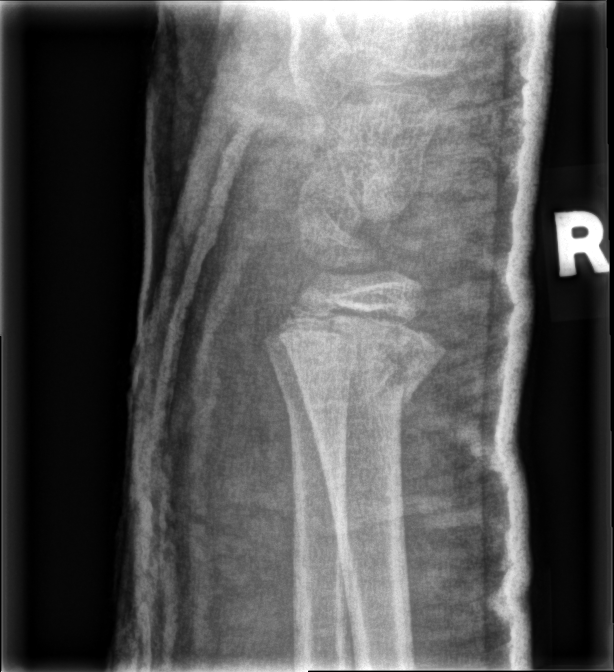

Lat view · Rt plain radiograph of the wrist
Q: What is the AO/OTA classification?
A: AO code 23r-E/2.1
Q: Is there a fracture?
A: Fracture: [x1=283, y1=337, x2=442, y2=426]